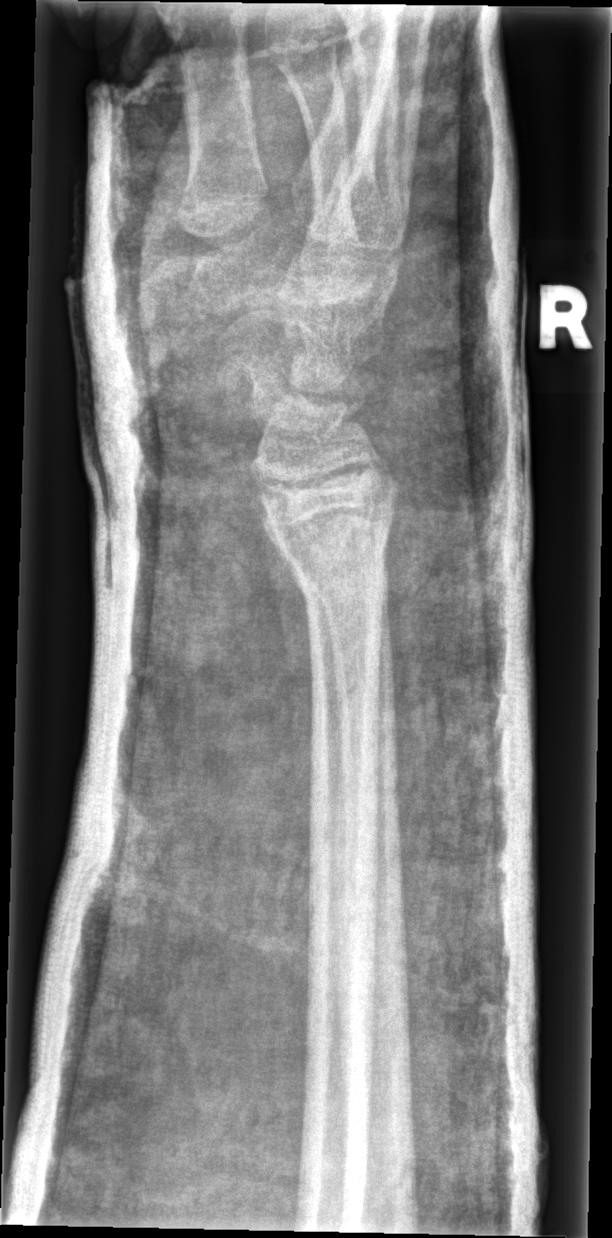

Rt pediatric wrist radiograph | lat | imaged through cast
Fracture = 290,529,393,611
AO code = 23r-M/3.1; 23u-M/2.1; 23u-E/7